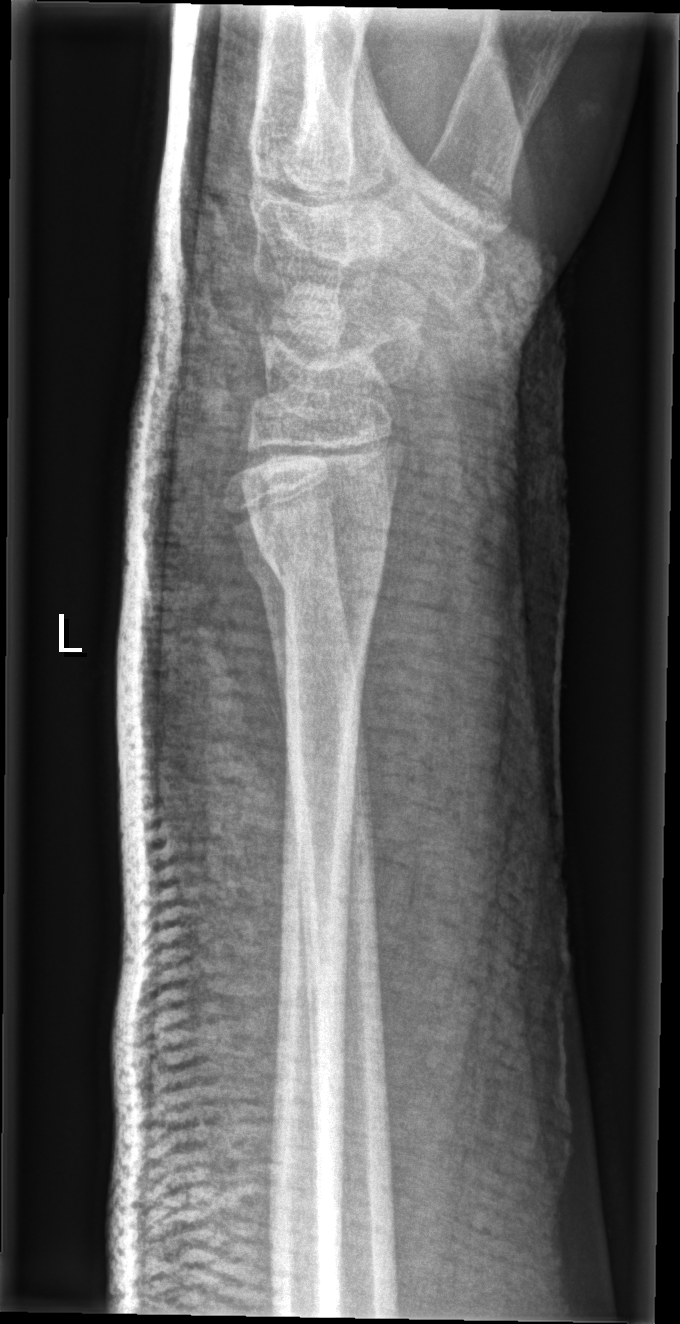 Lt wrist radiograph, lat, cast in situ:
ao: 23-M/2.1; 23u-E/7
fracture: 250 512 393 618 | 240 533 339 598